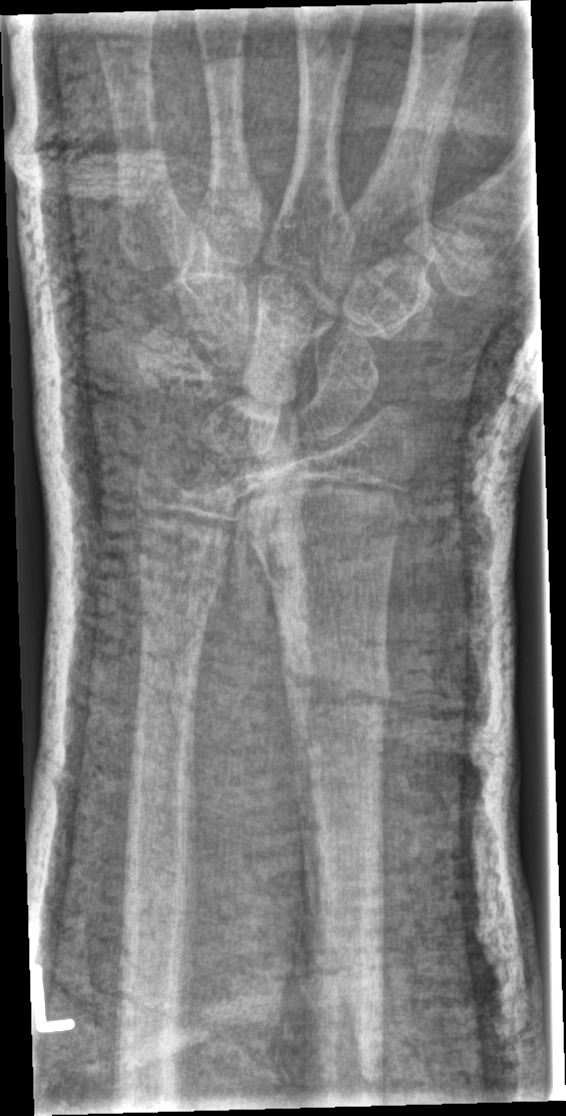
Lt wrist radiograph · posteroanterior view · cast in situ · image size 566x1116:
# pixel coordinates, top-left origin, xyxy
fracture: bbox(279, 659, 395, 740); bbox(134, 560, 228, 620)
ao: 23r-M/3.1; 23u-M/2.1